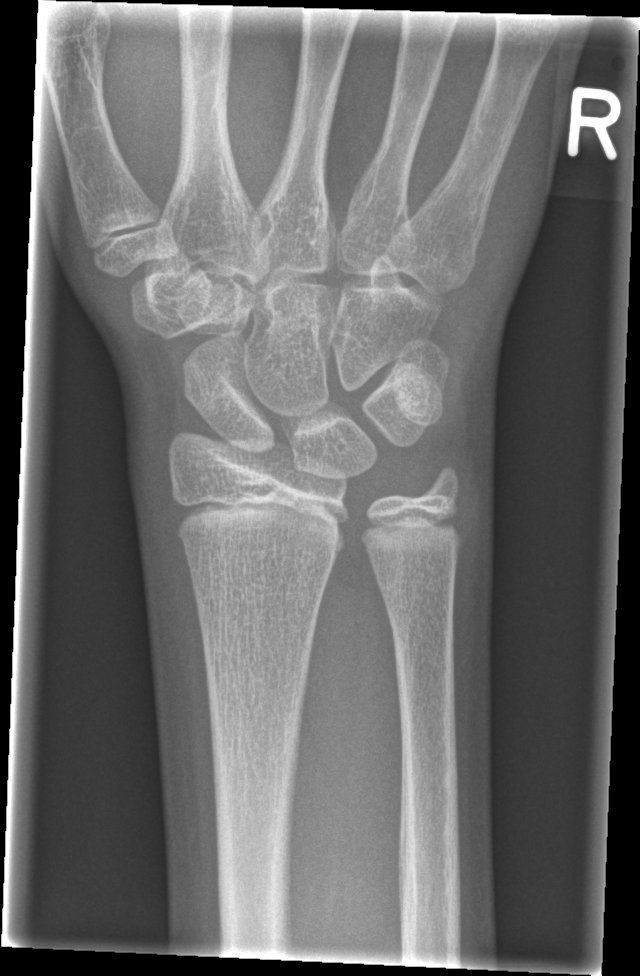 Right wrist X-ray; frontal projection —
Fx: none.